Left wrist radiograph, lateral, age 13.8 y, female:
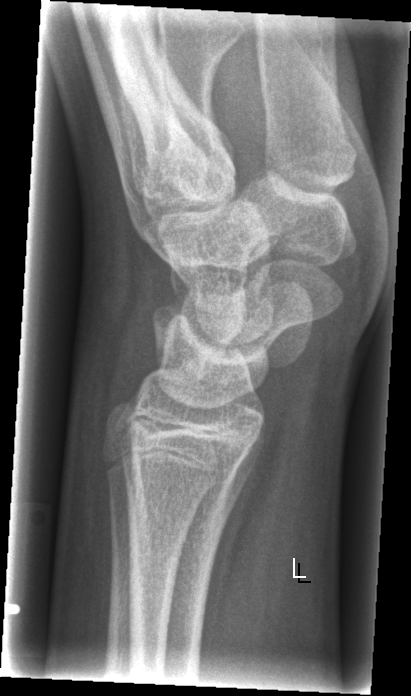 Q: Is there a fracture?
A: No fracture labeled